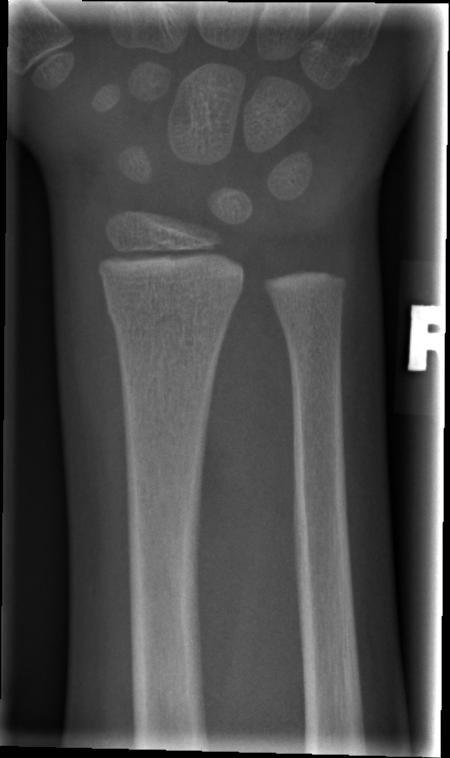 Posteroanterior view | R wrist XR | 6.8-year-old male | 450 by 758 pixels.
Fracture: (105, 287, 239, 339).